Right plain radiograph of the wrist | PA projection | 10.8y F.
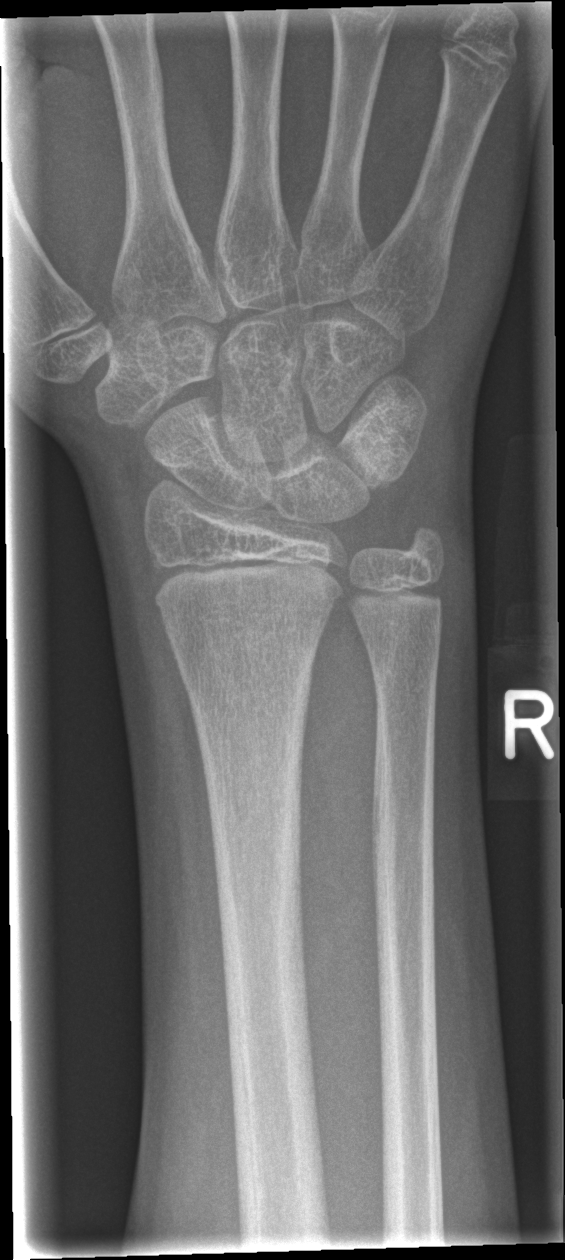 - No fracture bounding box.